Right wrist X-ray · PA · image 70.1 mm wide:
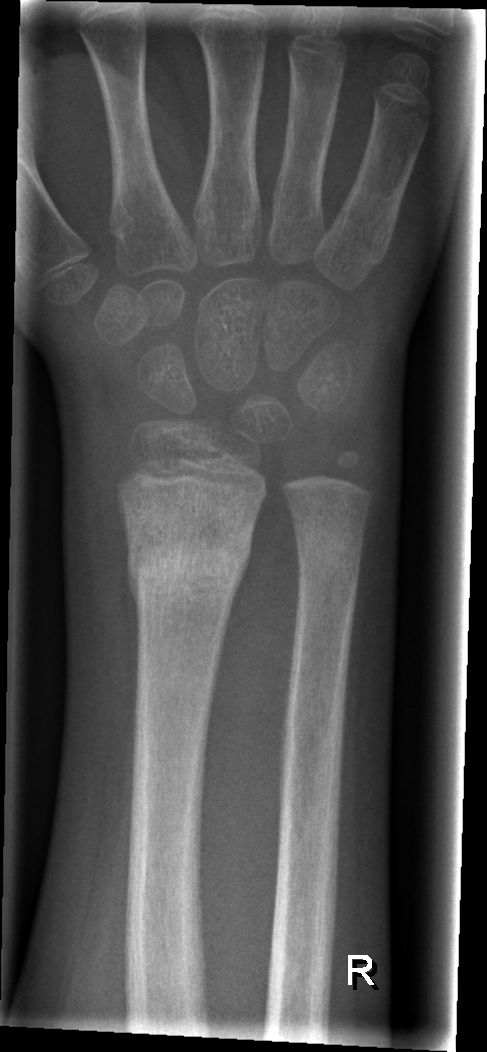 FINDINGS — AO/OTA classification: 23-M/2.1. Osteopenic. Bone fractures — (122, 518, 260, 612) (293, 520, 368, 583).